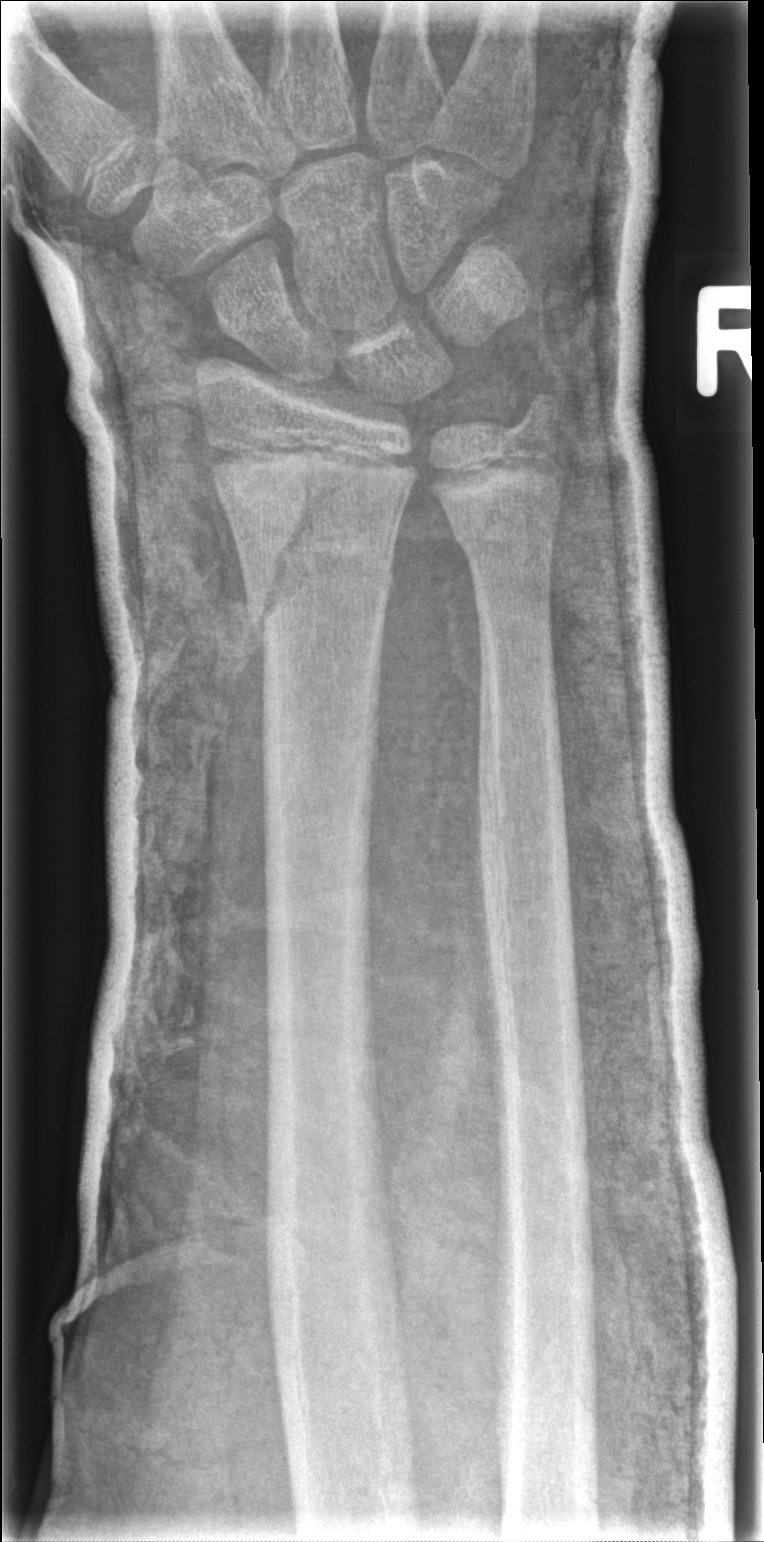 PA/AP view, right wrist XR, male, 11.9 yo, cast present, Siemens, image width 110.0 mm —
* Bone fracture: <223,454>-<416,662>, <451,498>-<568,583>.
* AO code 23r-M/3.1; 23u-M/2.1.